L wrist radiograph, lat projection, 4.5y M, cast present.
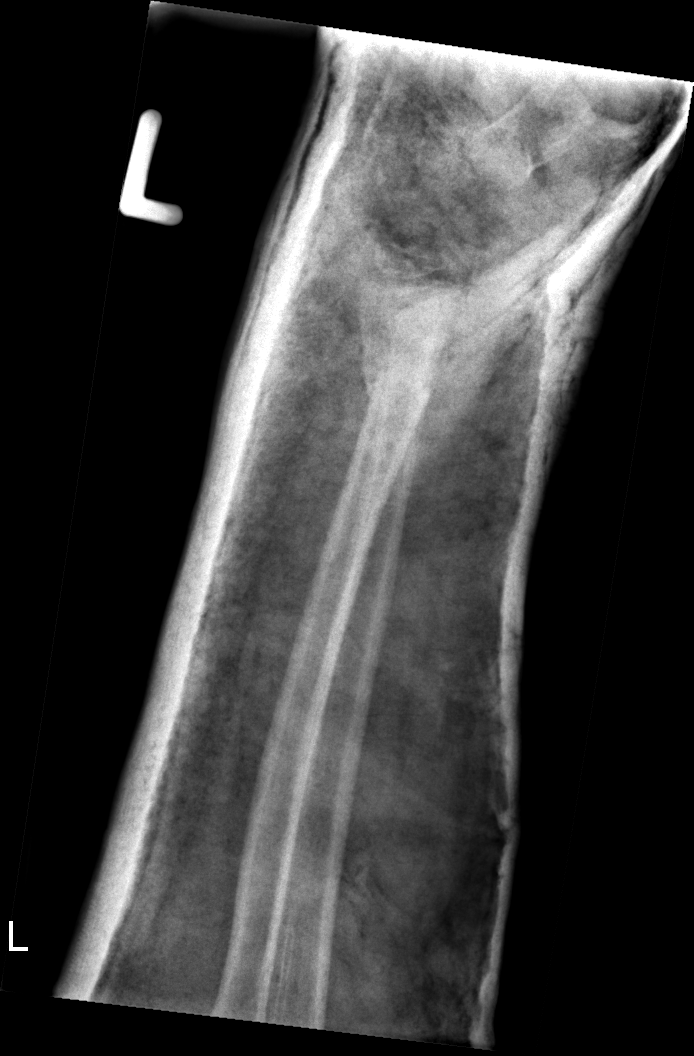
FINDINGS — One fracture at (left=357, top=346, right=439, bottom=412). AO/OTA classification: 23r-M/3.1; 23u-M/2.1.